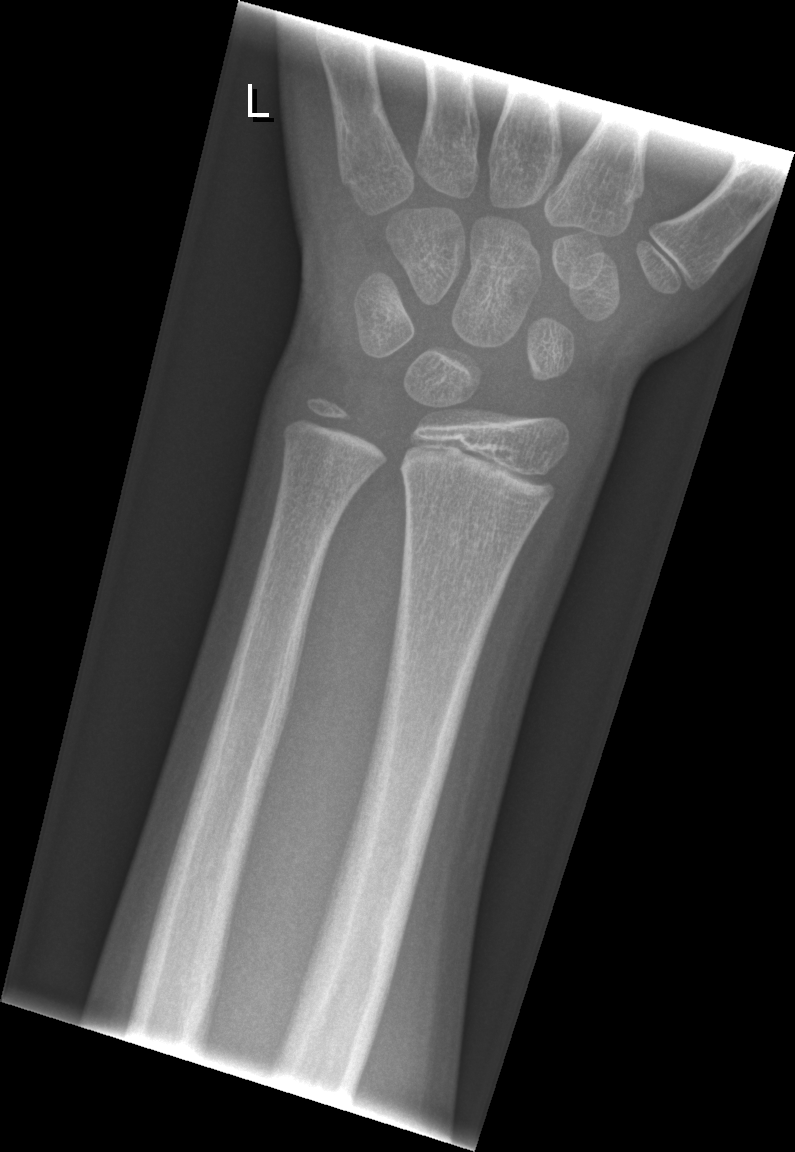 Left wrist X-ray · posteroanterior projection · 7.9-year-old boy · image size 795x1152:
  fracture: none labeled